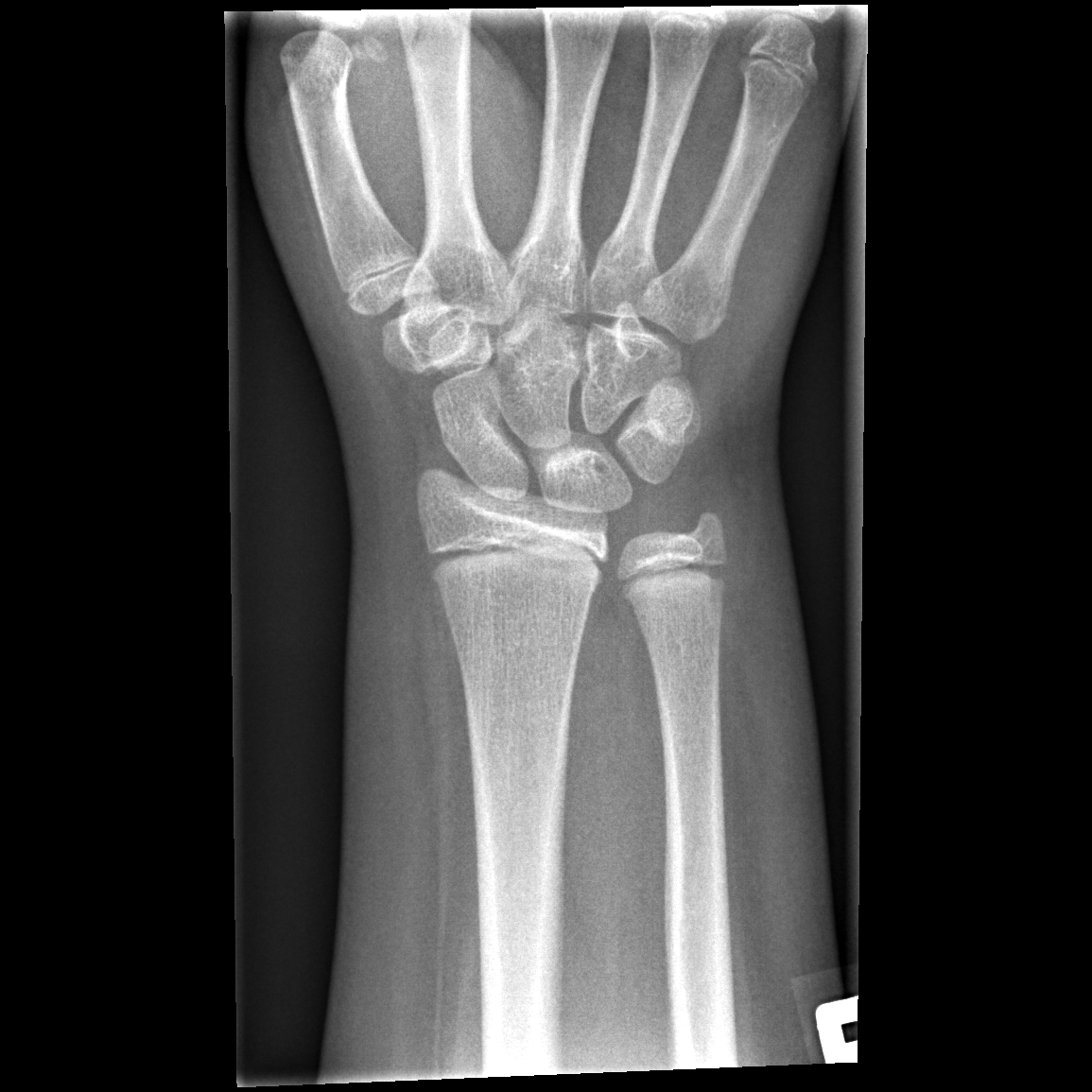
PA/AP, right wrist radiograph, pediatric patient (female, age 12.4), initial study
  fracture: none labeled